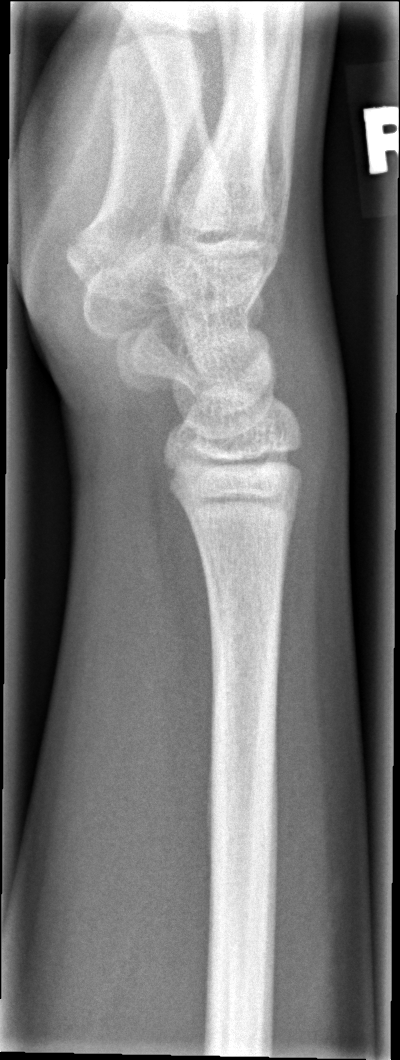 Lat view, R wrist X-ray, index exam, detector: Siemens, image size 400x1060 —
Fx = none labeled